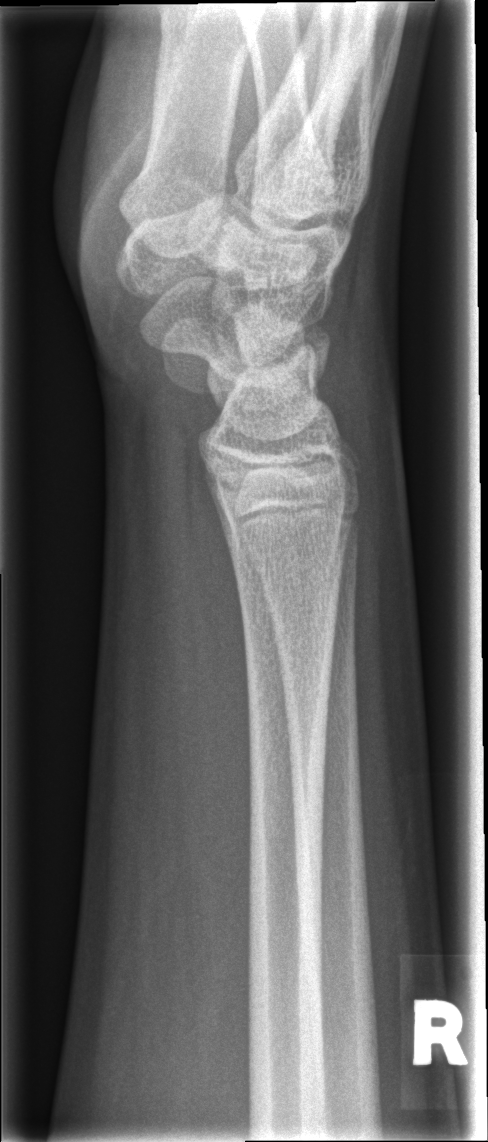
Lateral view; right wrist X-ray; age 12.8 y, female; index exam.
Findings: No Fx annotated.